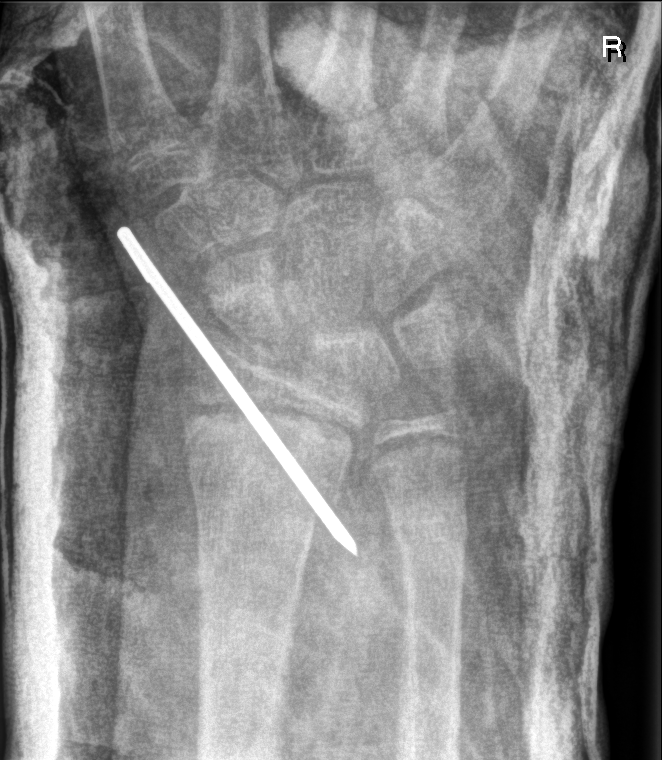 Posteroanterior projection; right wrist plain radiograph of the wrist; 10.3y F; cast present
- AO code 23-E/2.1; 23u-M/2.1.
- Fx — (180, 389, 361, 499); (385, 502, 471, 552).
- Metallic hardware — (114, 222, 361, 559).